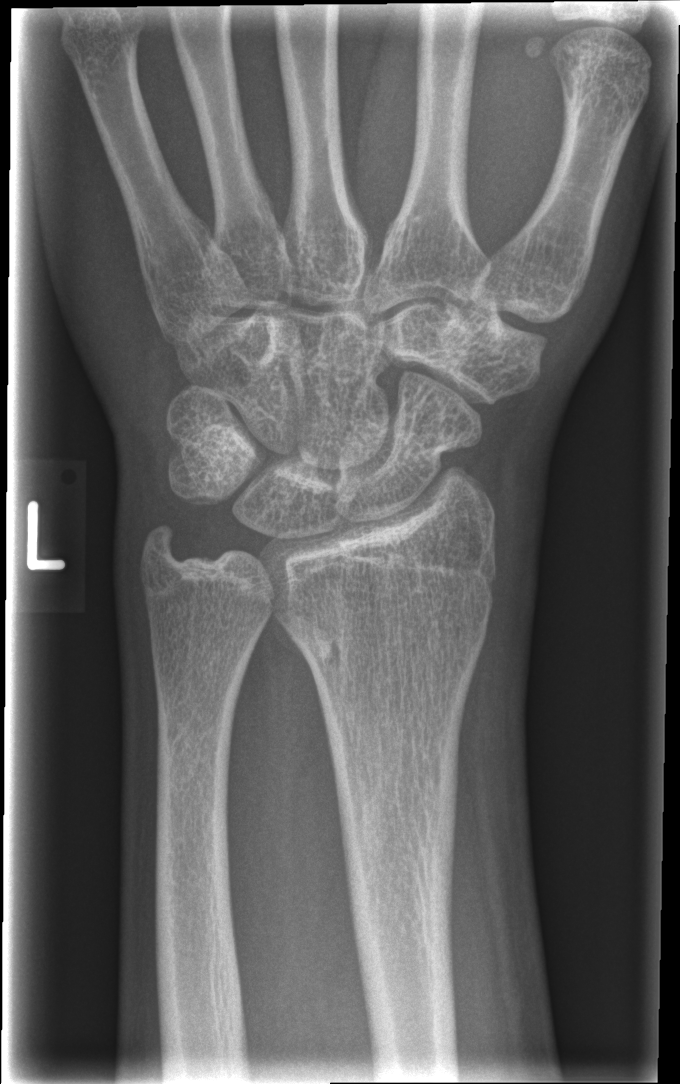

L plain radiograph of the wrist, frontal projection, age 17.4 y, male, initial study.
Findings: No Fx annotated. Bone variant identified at [x1=266, y1=579, x2=356, y2=695].